Lateral projection; right wrist XR; 15.5y M; initial study: 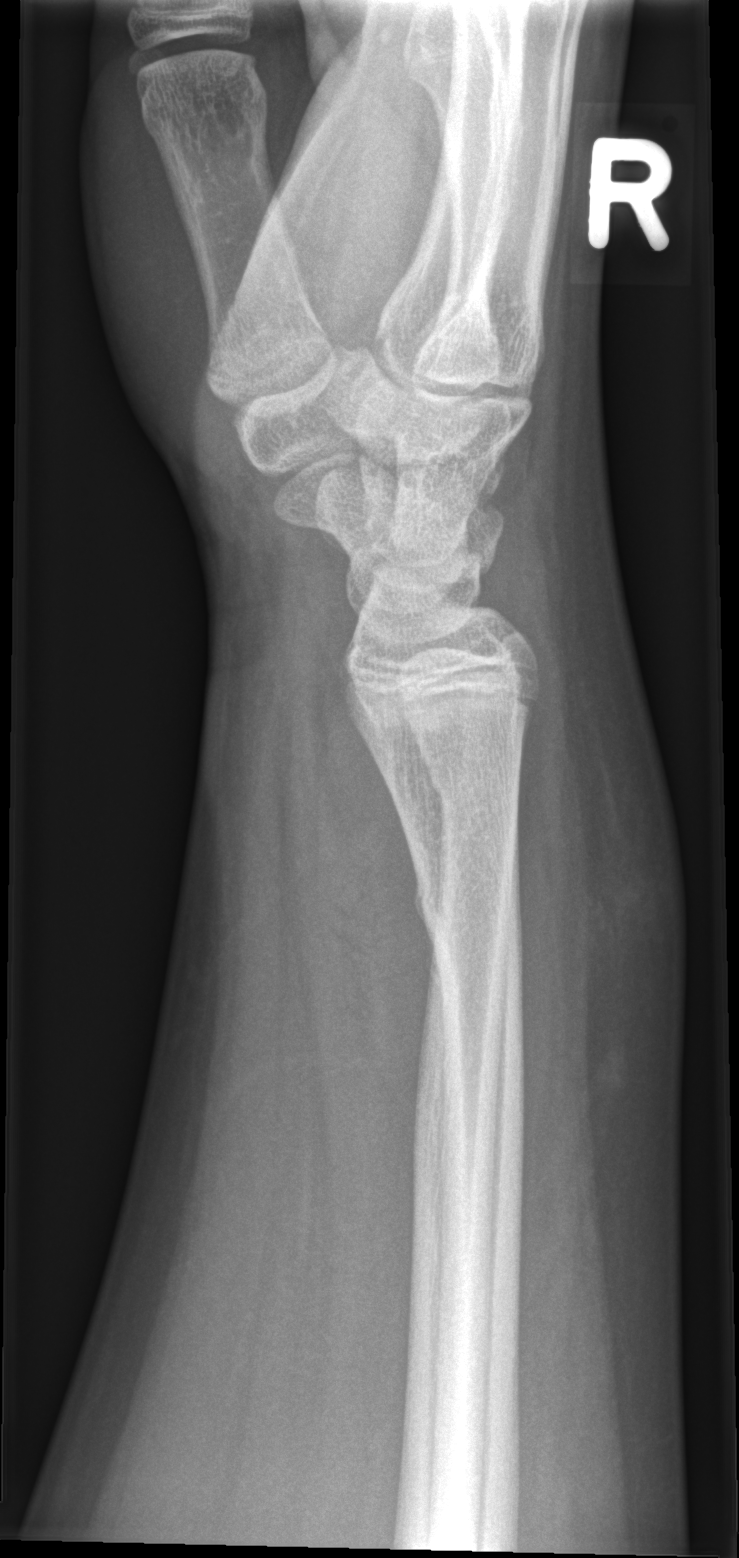
Findings: Positive pronator fat-pad sign — bbox(310, 637, 432, 1199). Two fractures at bbox(405, 850, 531, 993), bbox(416, 742, 523, 829).